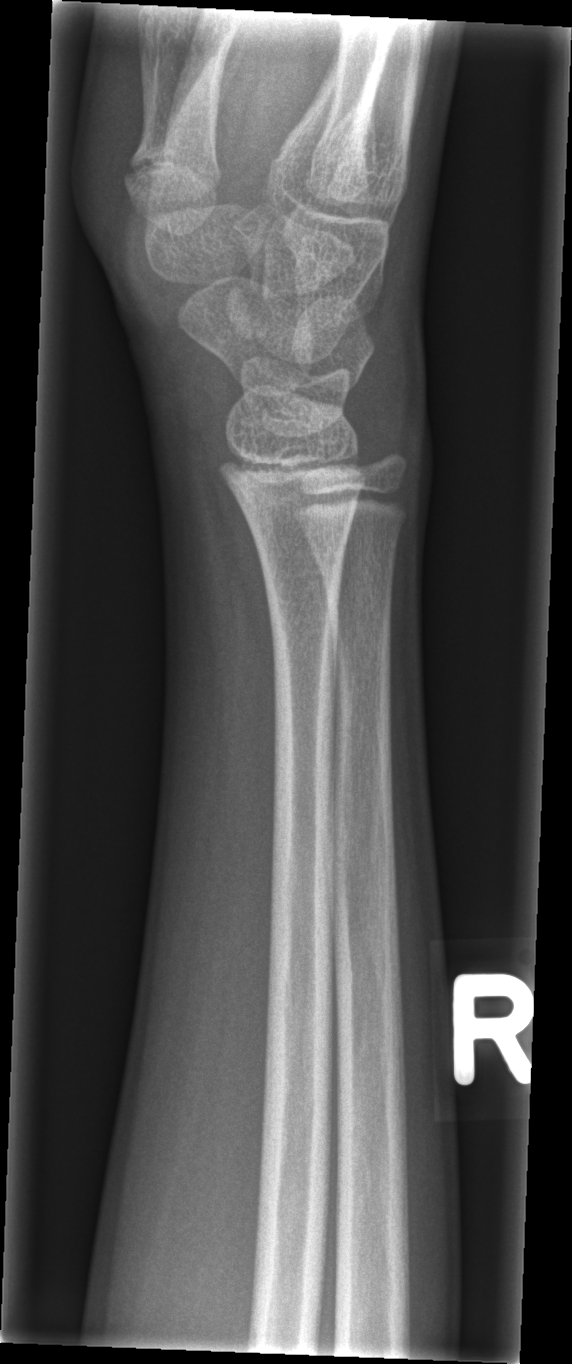
Right wrist plain film · lateral projection · 11.5-year-old boy:
No fracture bounding box.